R wrist XR · PA · pediatric patient (boy, age 13.3):
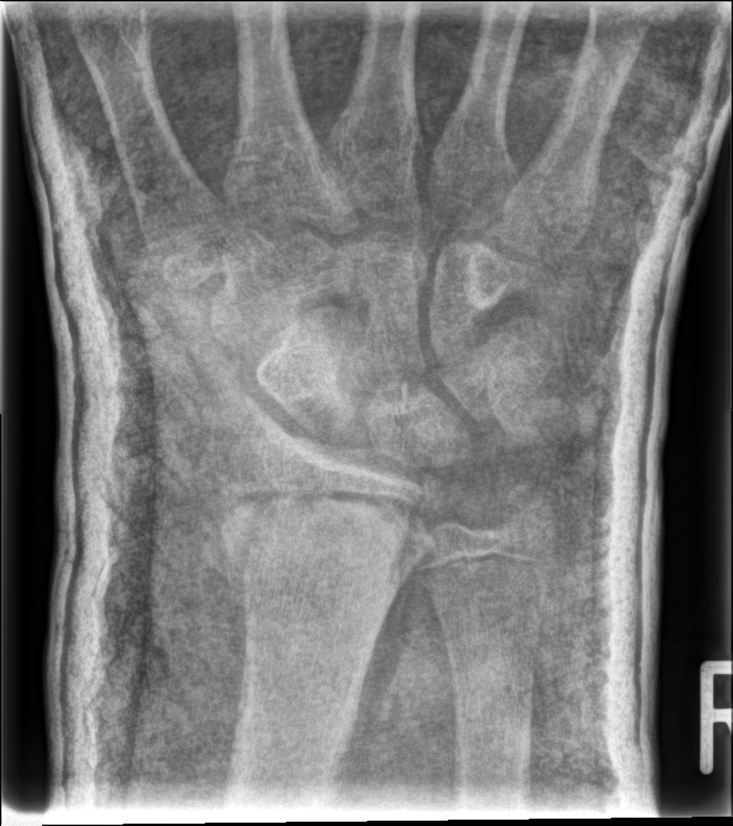 FINDINGS — (boxes as x1,y1,x2,y2 (top-left / bottom-right, pixel units)) Two Fx at <217,504>-<414,608> <496,472>-<563,546>. AO/OTA classification: 23r-E/2.1; 23u-E/7.